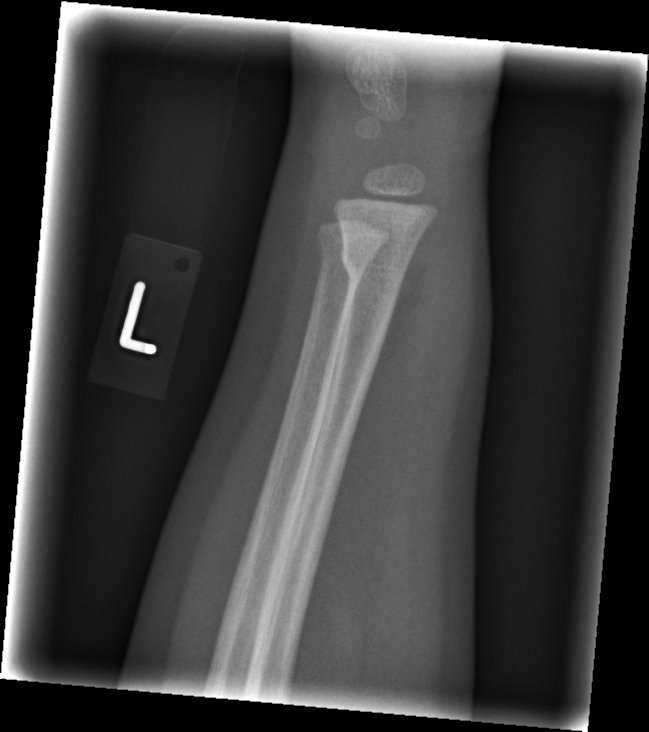

Lateral view; left plain radiograph of the wrist; index exam; 649x732
FINDINGS — AO/OTA classification: 23-M/2.1. Bone fracture: [338, 240, 414, 289] [314, 238, 376, 276].